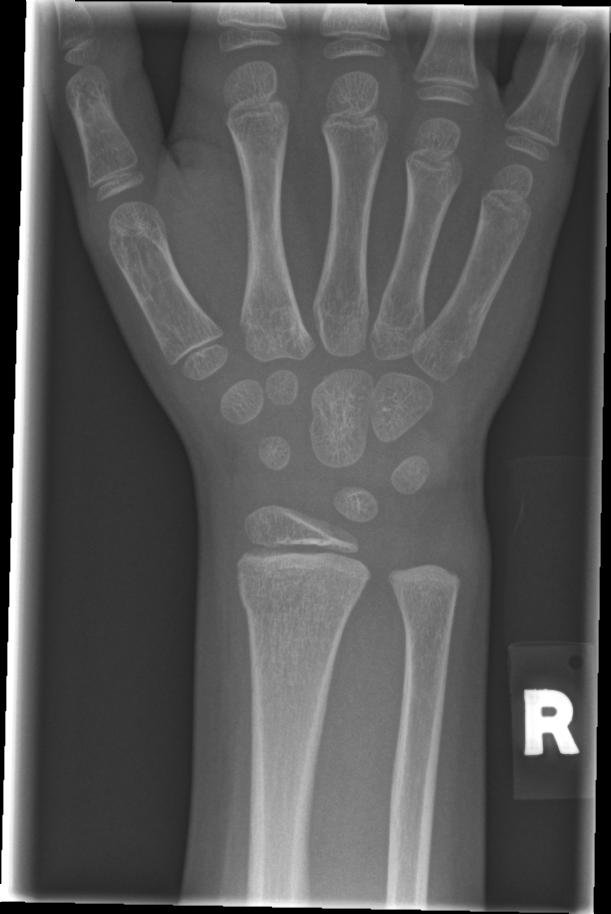

Right wrist plain radiograph of the wrist | PA projection | image width 88.0 mm | 611 x 914 px:
- Pixel coordinates, top-left origin, xyxy.
- One fracture at [233, 567, 366, 621].
- AO code 23r-M/2.1.